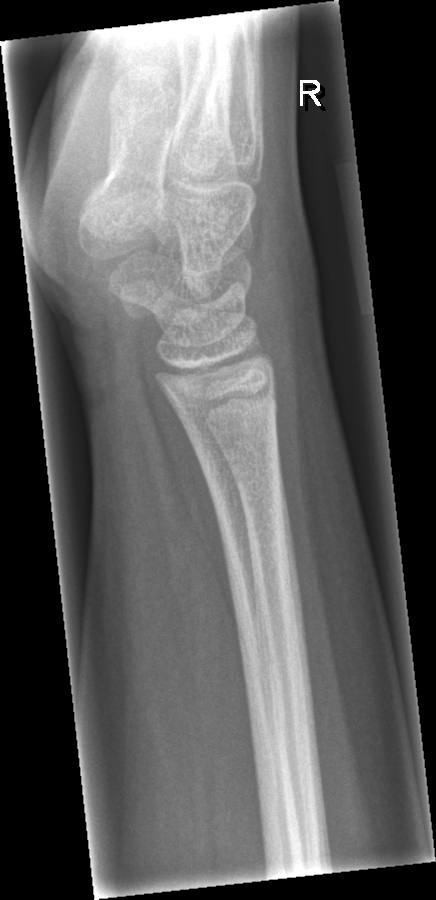
Lateral · right wrist X-ray · girl, 9.7 yo
Q: Fracture present?
A: Fx: none